Lateral view; Lt wrist X-ray; acquired on Siemens; 327 by 754 pixels.

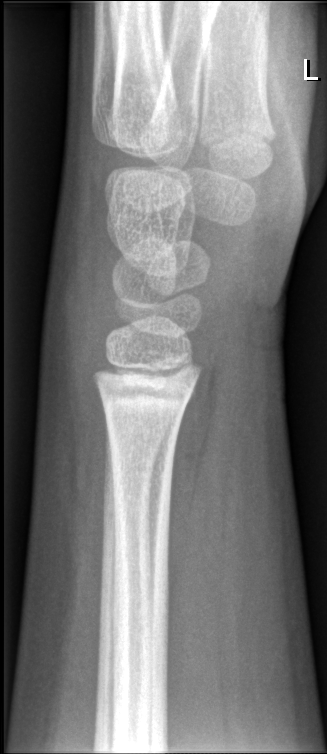

Q: Locate any fractures.
A: No fracture labeled